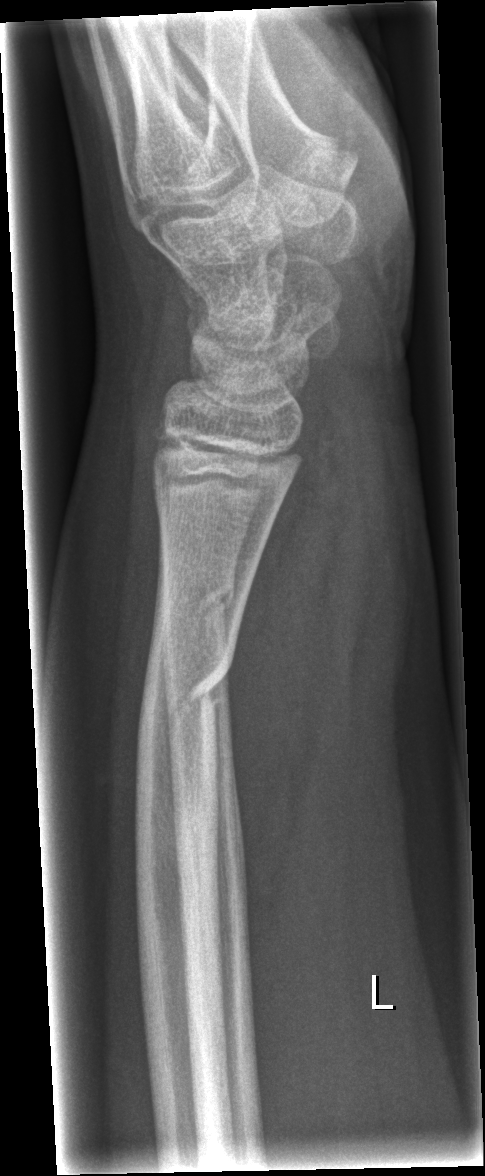
Lateral; Lt wrist X-ray; boy, 12 yo; presentation radiograph:
Boxes as x1,y1,x2,y2 (top-left / bottom-right, pixel units).
Fx: [x1=140, y1=656, x2=235, y2=729] [x1=151, y1=567, x2=240, y2=641].
Pronator sign identified at [x1=224, y1=405, x2=343, y2=944].